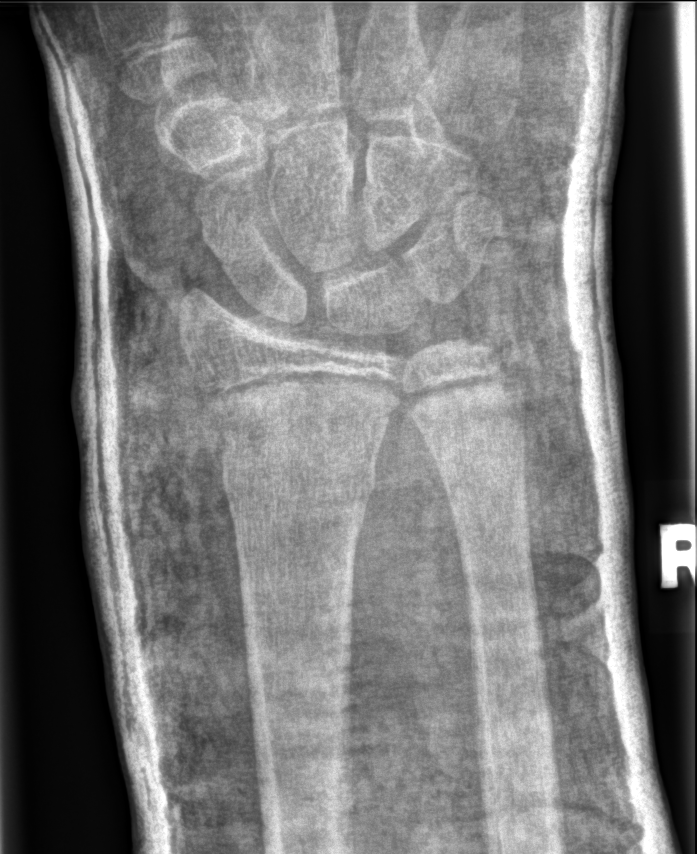
Posteroanterior · right wrist X-ray —
FINDINGS — (boxes as x1,y1,x2,y2 (top-left / bottom-right, pixel units)) Fracture: [x1=209, y1=428, x2=381, y2=520]. AO code 23r-M/3.1.